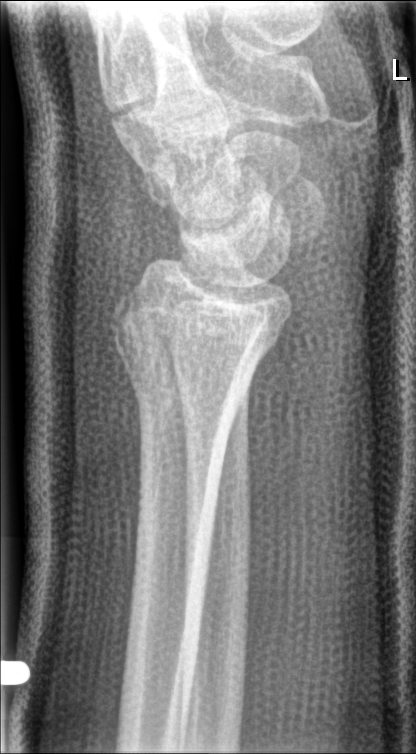
Left pediatric wrist radiograph | lateral | 17.6y F | subsequent exam | imaged through cast | 416 x 754 px —
(boxes as x1,y1,x2,y2 (top-left / bottom-right, pixel units))
AO/OTA: 23r-M/2.1; 23u-E/7
bone fracture: 1 @ bbox(105, 291, 266, 424)